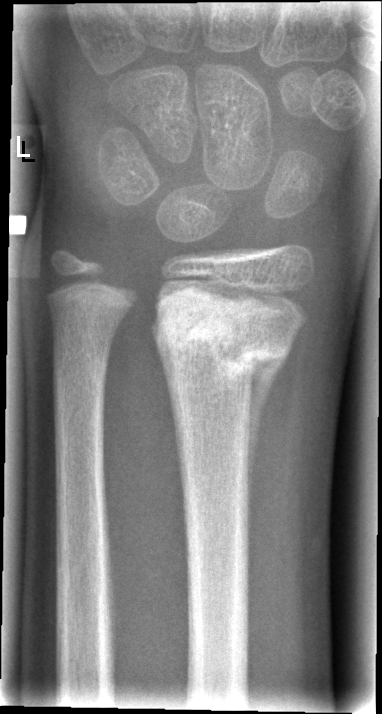

Left wrist radiograph; AP projection; girl, 7.6 yo; subsequent exam; 382 by 714 pixels —
Periosteal thickening identified at 246,351,290,521. One Fx at 151,285,301,379.